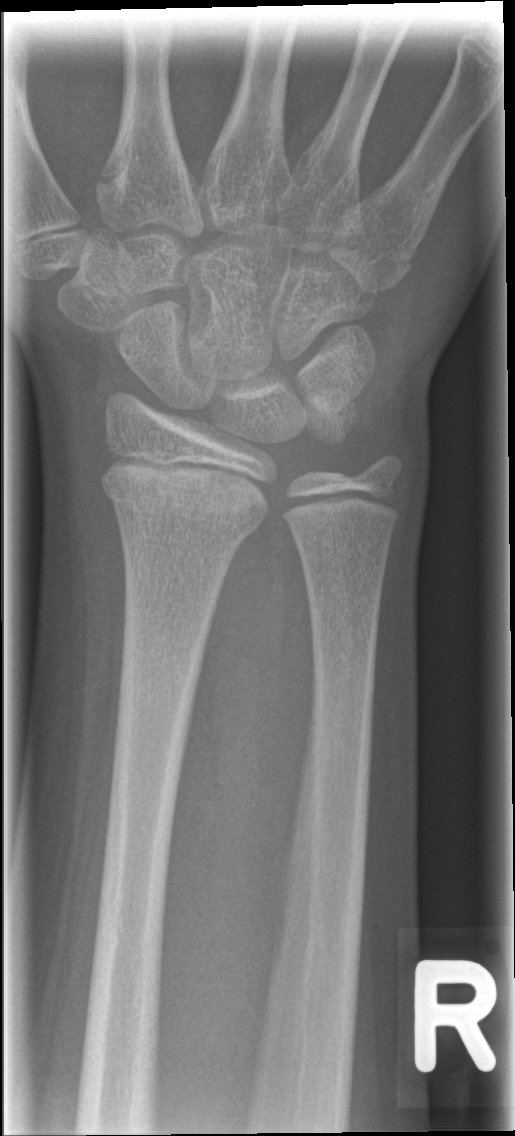

Right wrist pediatric wrist radiograph · frontal · female, 9.8 yo · image 74.2 mm wide —
{
  "ao": "23r-E/2.1",
  "fracture": "[x1=97, y1=459, x2=270, y2=531]"
}